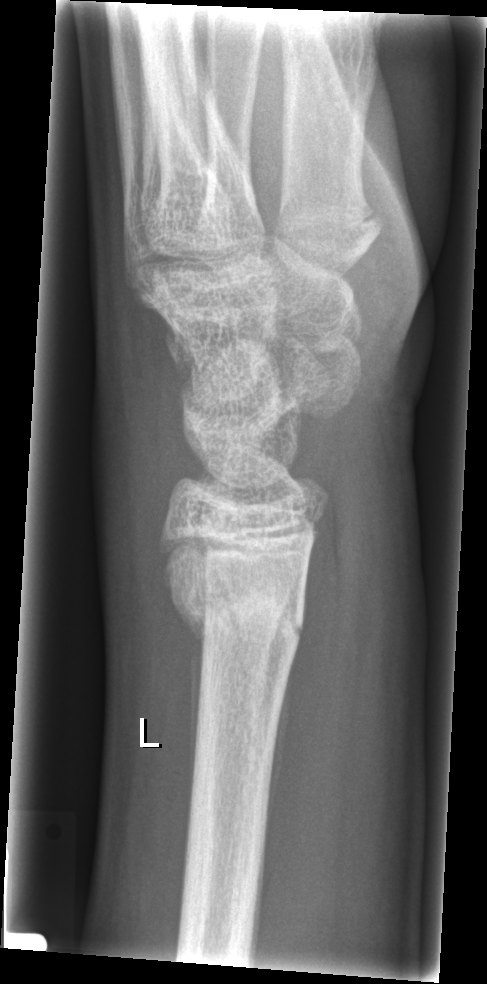
L plain radiograph of the wrist; lateral projection; age 14 y, male; Siemens:
Fx: [163, 567, 310, 661]
AO classification: 23r-M/3.1; 23u-E/7
osteopenia: present
periosteal new bone: 2 @ [261, 635, 297, 860]; [185, 612, 209, 872]